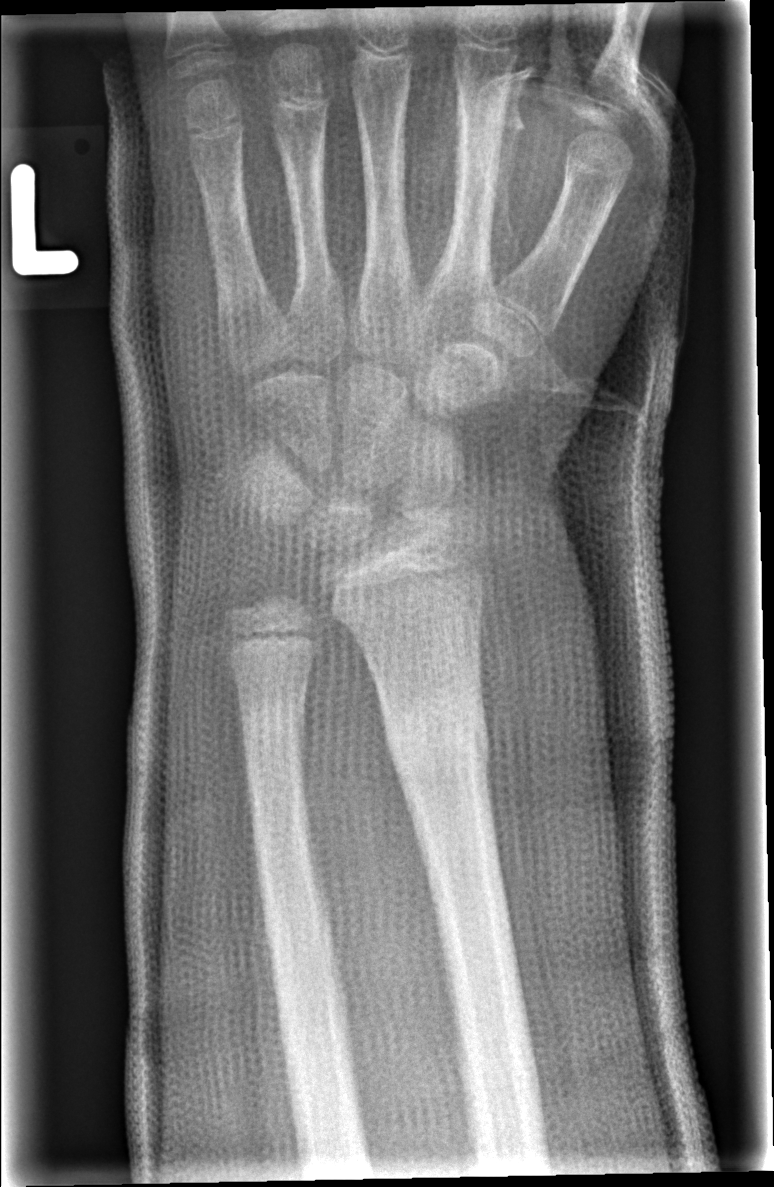
L wrist radiograph; AP view; follow-up study
Fx: (left=379, top=691, right=497, bottom=802) (left=239, top=695, right=311, bottom=763). AO/OTA classification: 23-M/2.1.